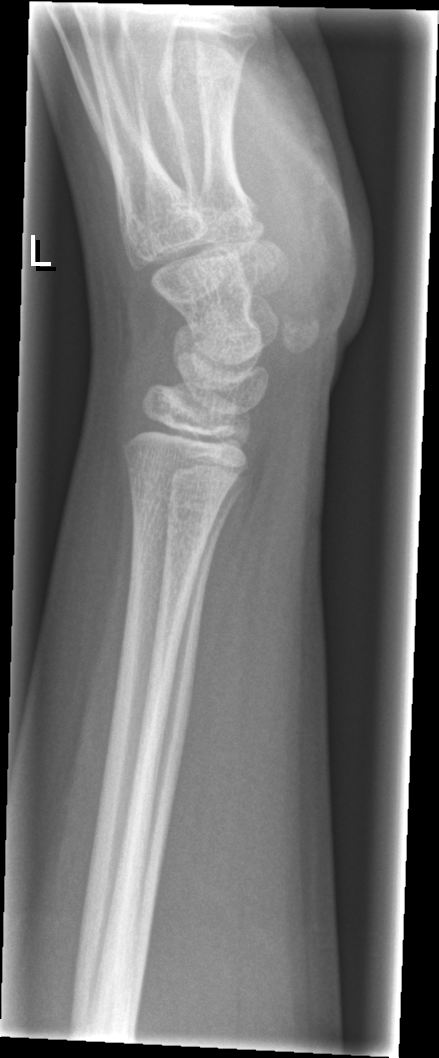
Lateral projection, L wrist XR, age 8.4 y, female.
Fx = none labeled